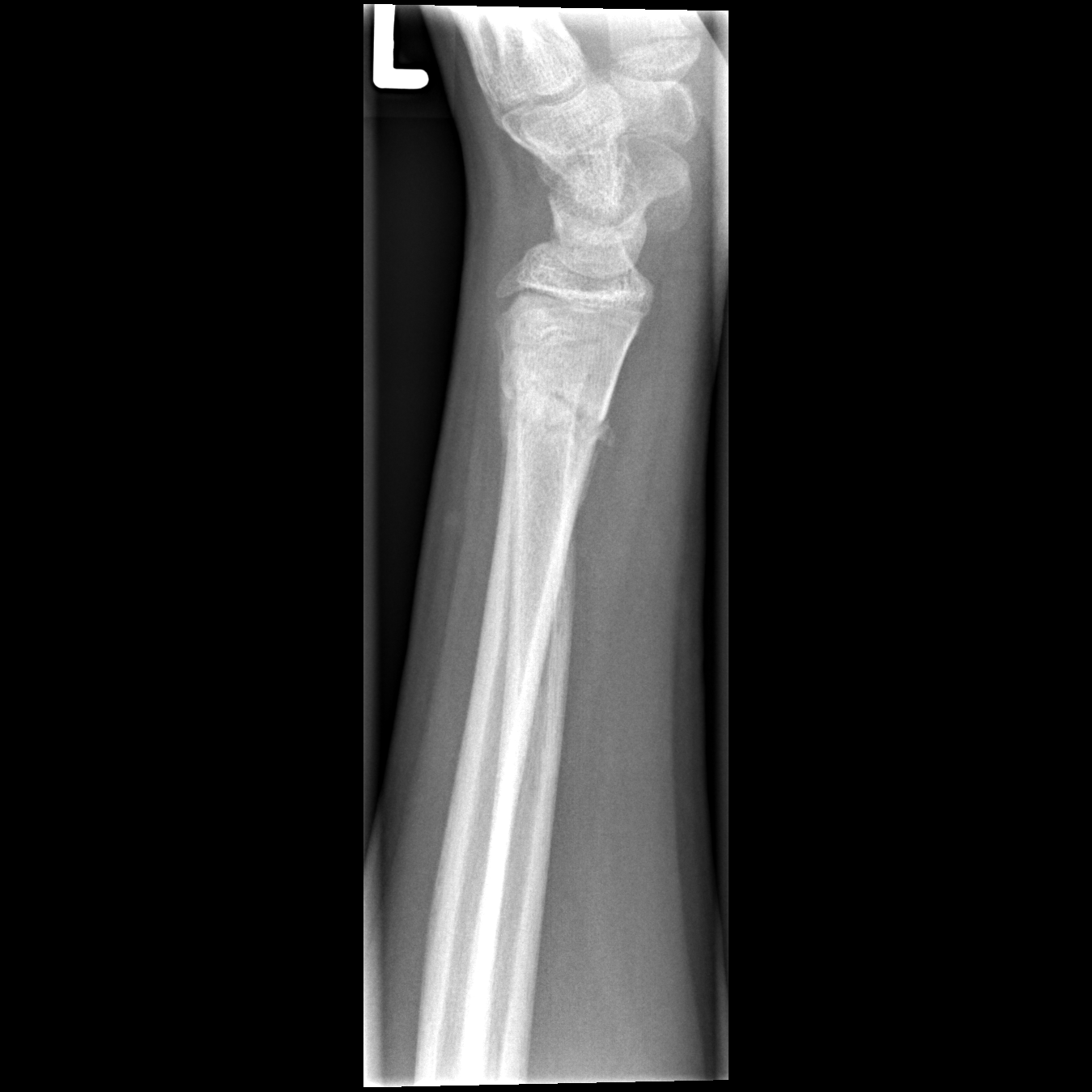
Left wrist radiograph; lateral projection:
One periosteal new bone at [567, 356, 622, 545].
One bone fracture at [494, 356, 616, 458].